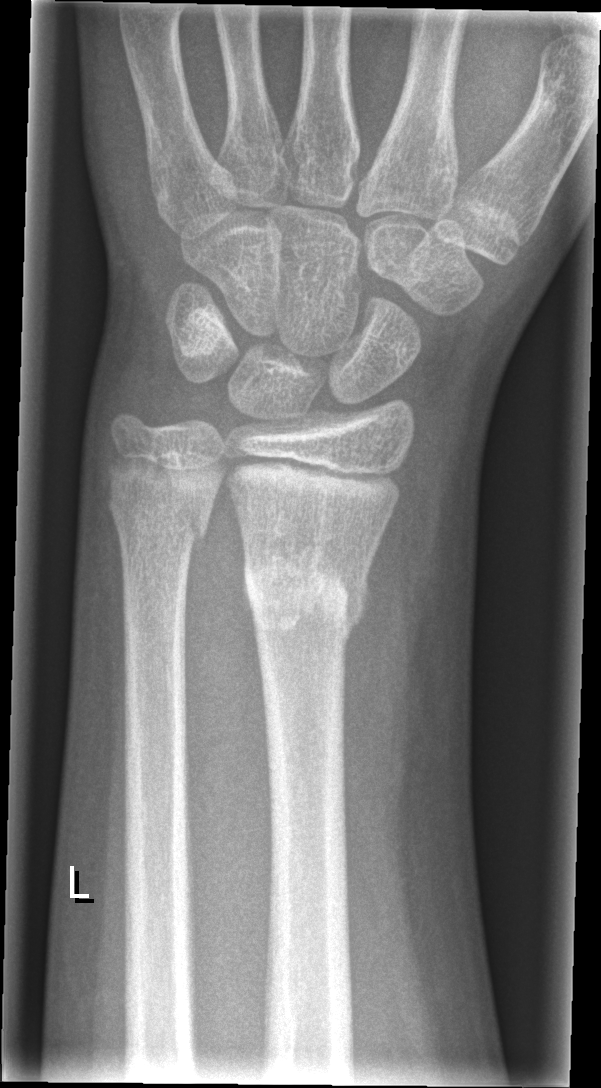 AP view; left wrist XR.
Two fractures at [238, 539, 377, 652], [102, 476, 217, 547].
AO code 23r-M/3.1; 23u-M/2.1.